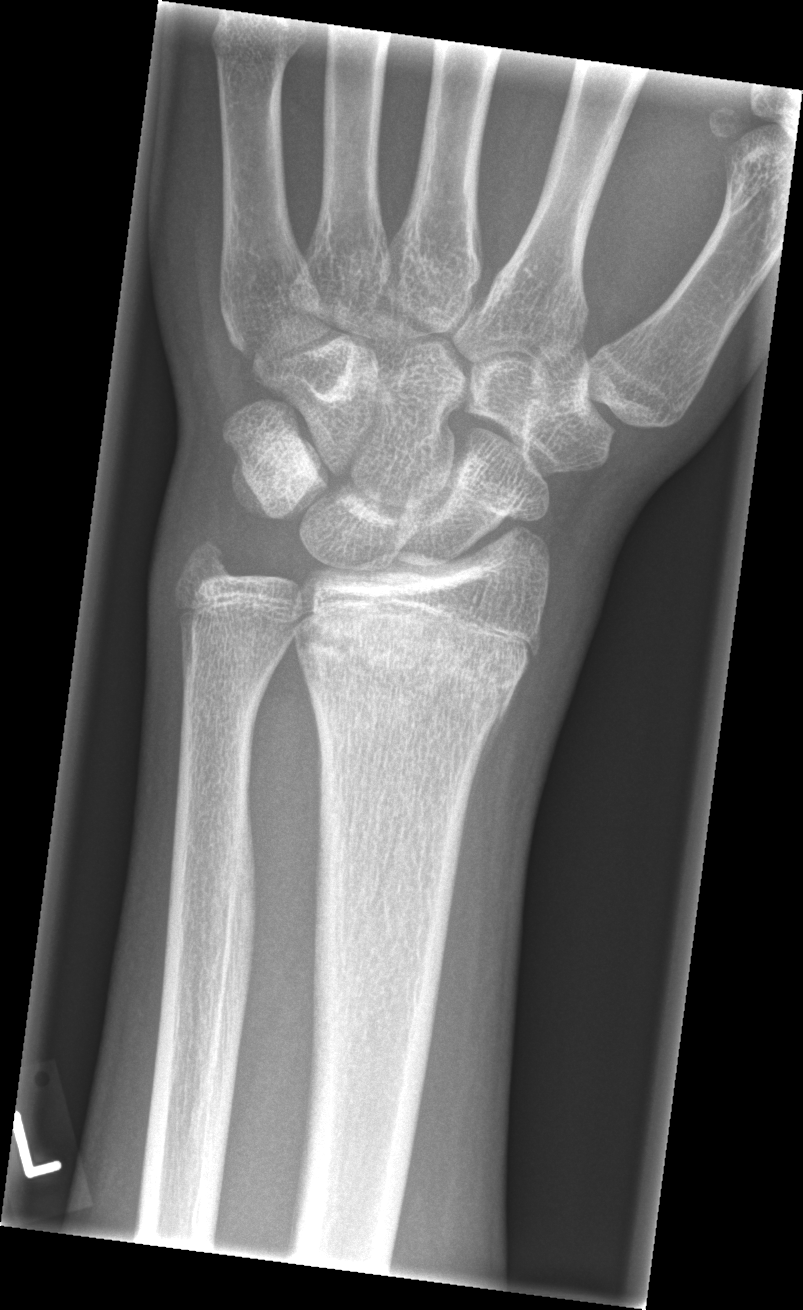
Left wrist XR · PA/AP · 803 by 1310 pixels
Periosteal reaction: (left=455, top=683, right=517, bottom=872).
AO/OTA classification: 23r-M/3.1; 23u-E/7.
Osteopenic.
Fx — (left=295, top=606, right=540, bottom=753); (left=169, top=525, right=243, bottom=596).